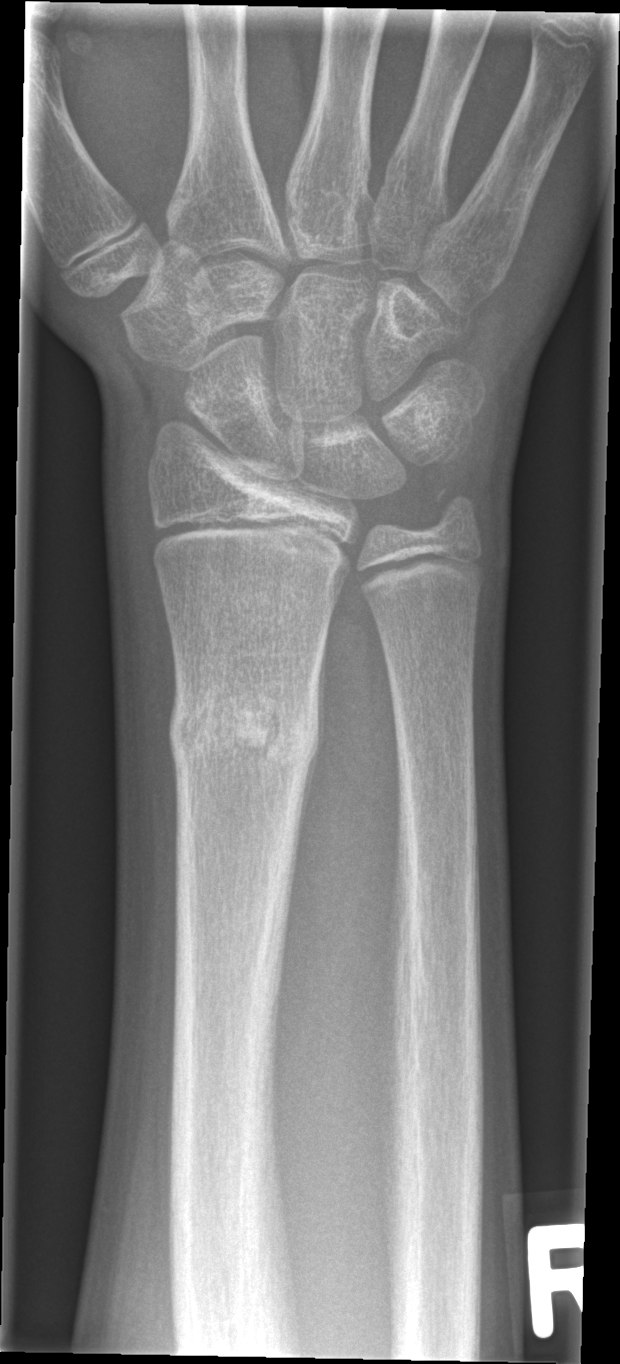 Right wrist pediatric wrist radiograph | posteroanterior view | 13.2y M | follow-up study | 89.3 mm image width —
(pixel coordinates, top-left origin, xyxy)
periosteal reaction: 1 @ 296 633 327 856
fracture: 2 @ 165 672 326 789
  419 478 491 548